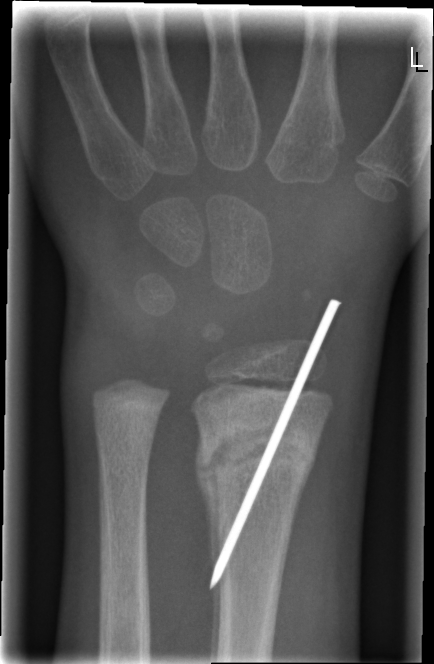 Left wrist radiograph, PA projection —
Metal = [209, 293, 344, 594]
Osteopenia = present
Periosteal new bone = [192, 434, 220, 575]; [209, 579, 221, 661]
AO/OTA = 23r-M/3.1; 23u-M/2.1
Fx = [194, 415, 320, 488] [89, 389, 169, 426]